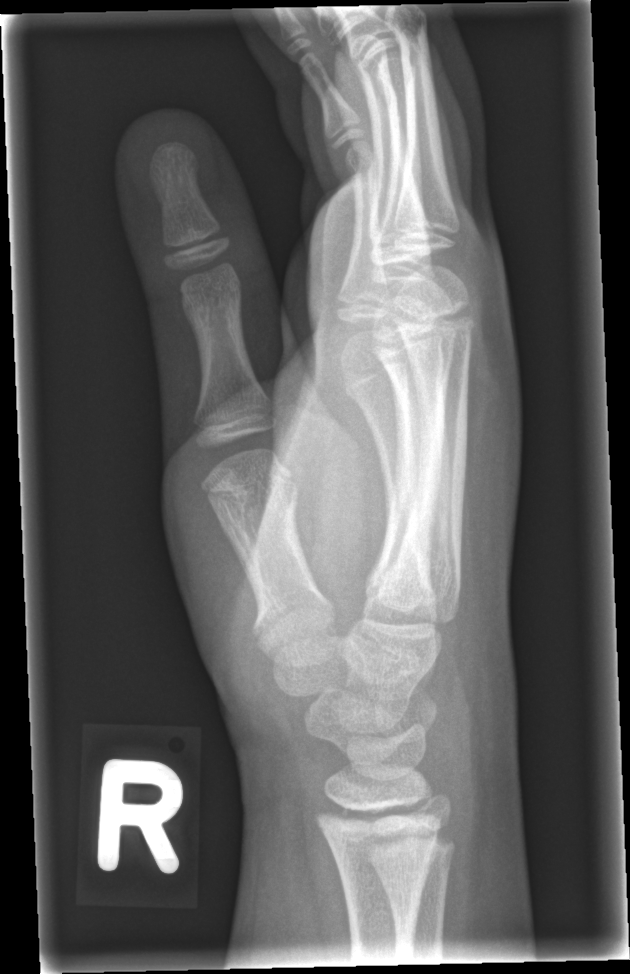 Lat view | Rt wrist plain film | presentation radiograph | detector: Siemens
bone fracture = none labeled